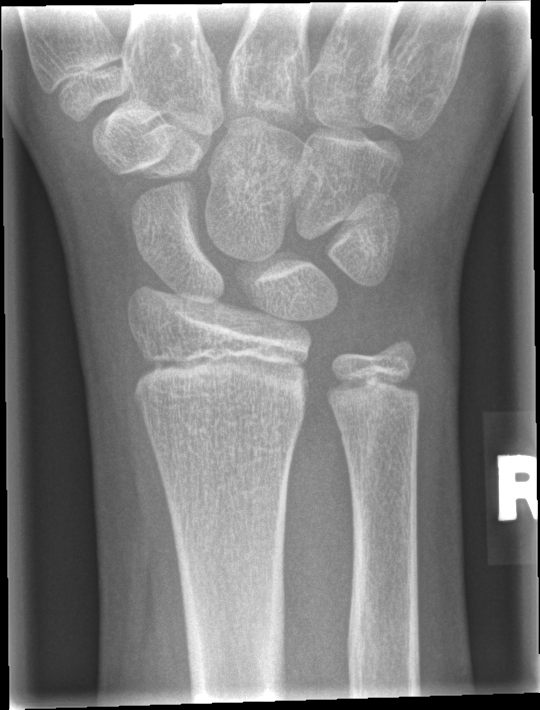

Posteroanterior view · R wrist X-ray
Fx: none.